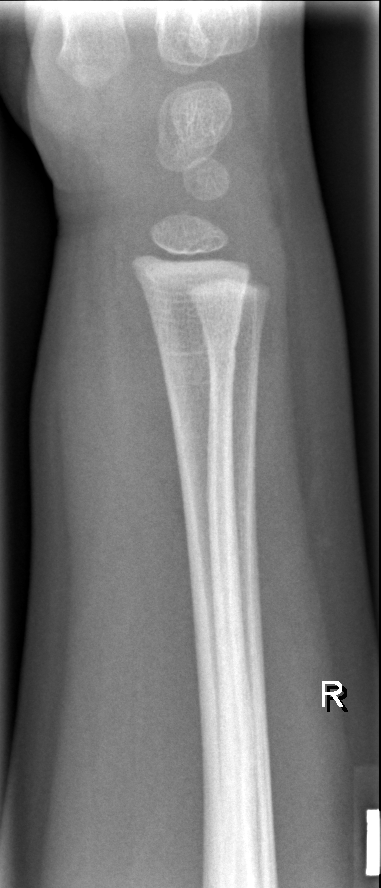

Right wrist XR, lat, 4.5-year-old male, initial study
AO/OTA classification: 23r-M/2.1. One bone fracture at bbox(153, 321, 244, 389).